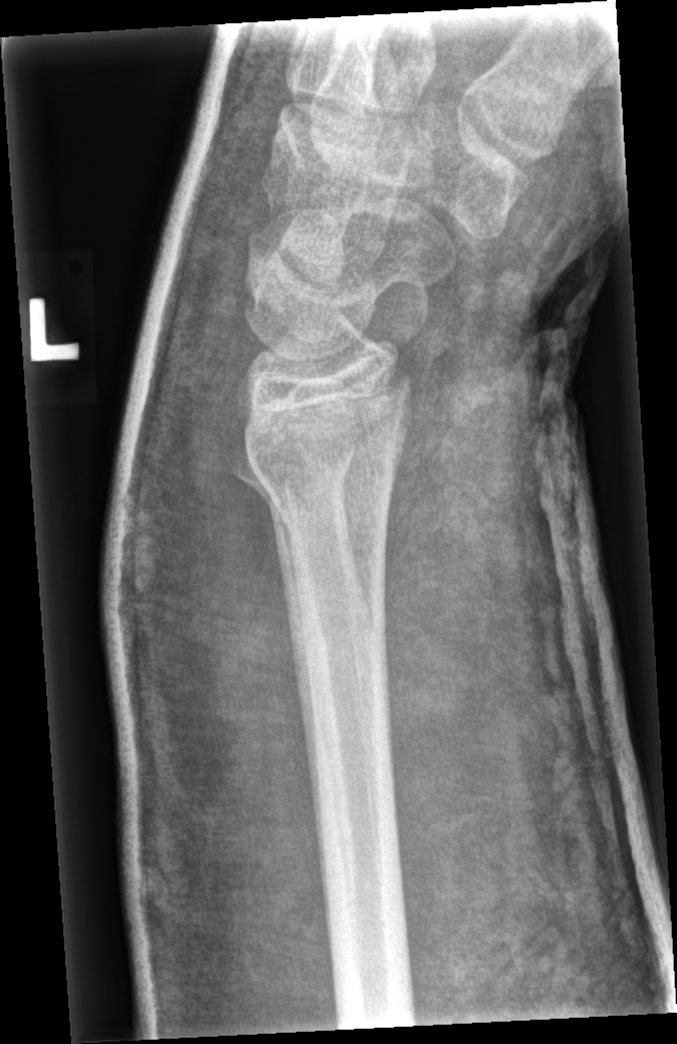

Left wrist pediatric wrist radiograph, lateral view, follow-up study, detector: Siemens, 677x1044
Fracture = [x1=223, y1=377, x2=415, y2=519]